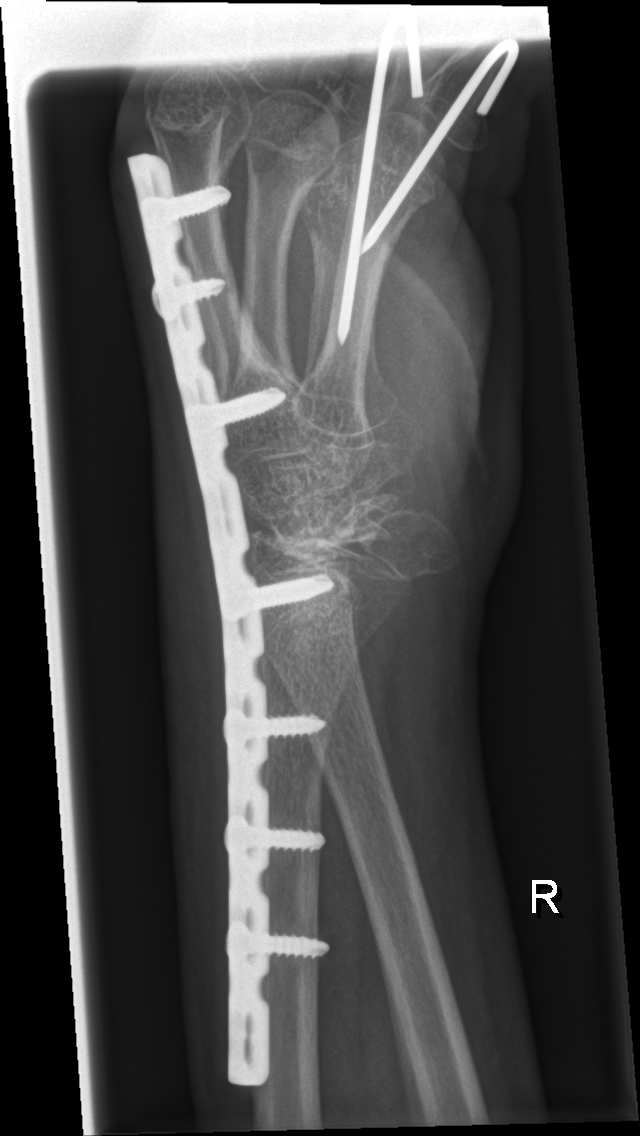 Lateral view | R wrist X-ray | detector: Siemens:
FINDINGS: Metallic hardware identified at bbox(124, 147, 331, 1091) bbox(336, 32, 525, 352). No fracture annotation.